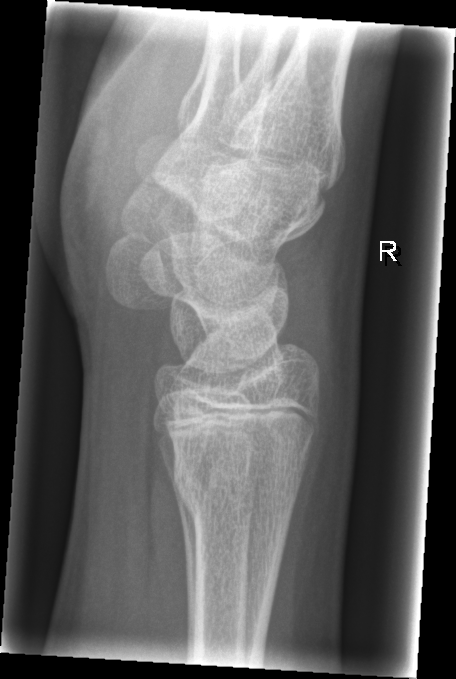
Lateral, R wrist XR, 14y F, acquired on Siemens
- Pixel coordinates, top-left origin, xyxy.
- Bone fracture: 168 429 313 526.
- AO code 23r-M/2.1.